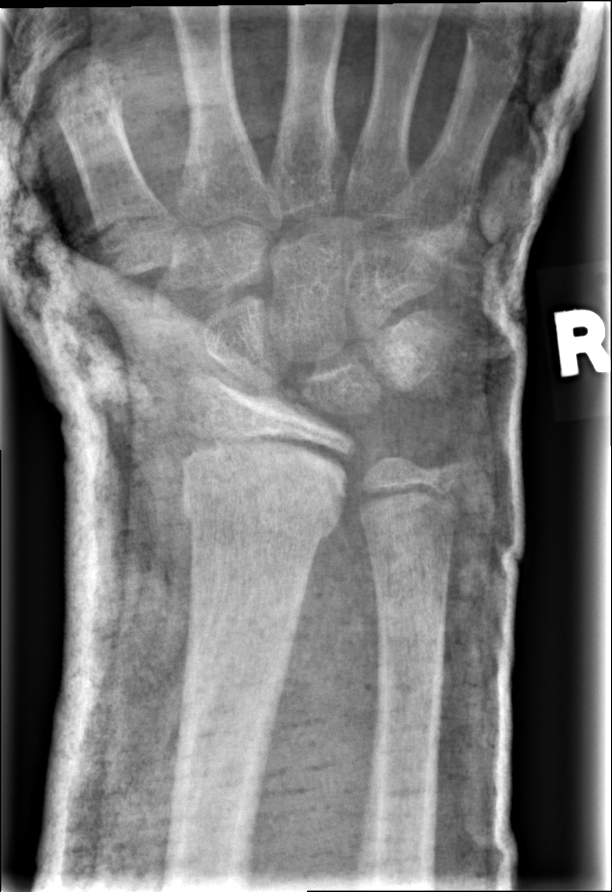 AP projection | R plain radiograph of the wrist | 9.8-year-old girl.
Fracture = 174 460 348 549
AO classification = 23r-E/2.1; 23u-E/7